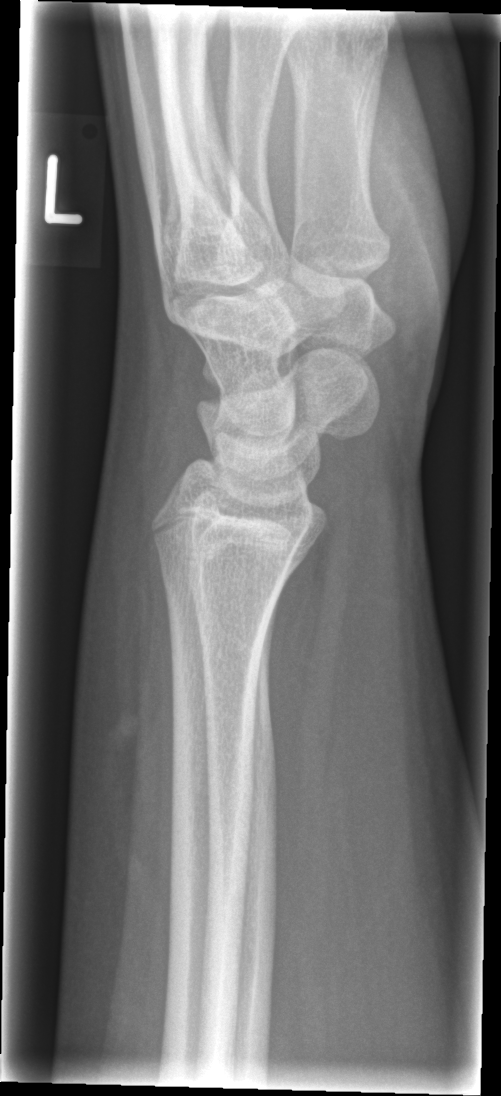 Lateral; left wrist plain film.
Fx: 1 @ [x1=155, y1=541, x2=289, y2=612]